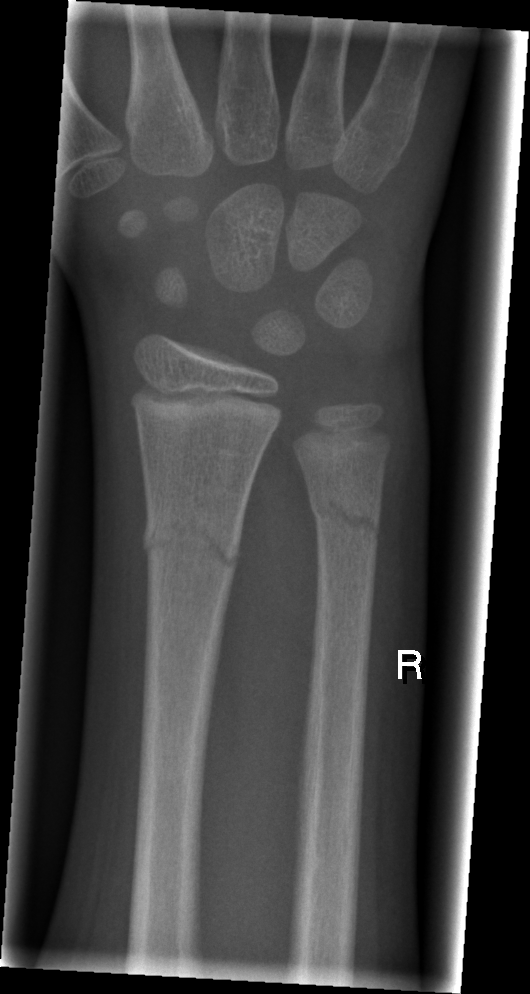
PA/AP view | right wrist XR | 9.5y M | Siemens:
(bounding boxes in image-pixel xyxy)
bone fracture: 2 @ (138, 515, 243, 575); (307, 495, 383, 543)
AO/OTA: 23-M/3.1